Lat projection, R pediatric wrist radiograph, 8.6-year-old male, Siemens, 698x1286. 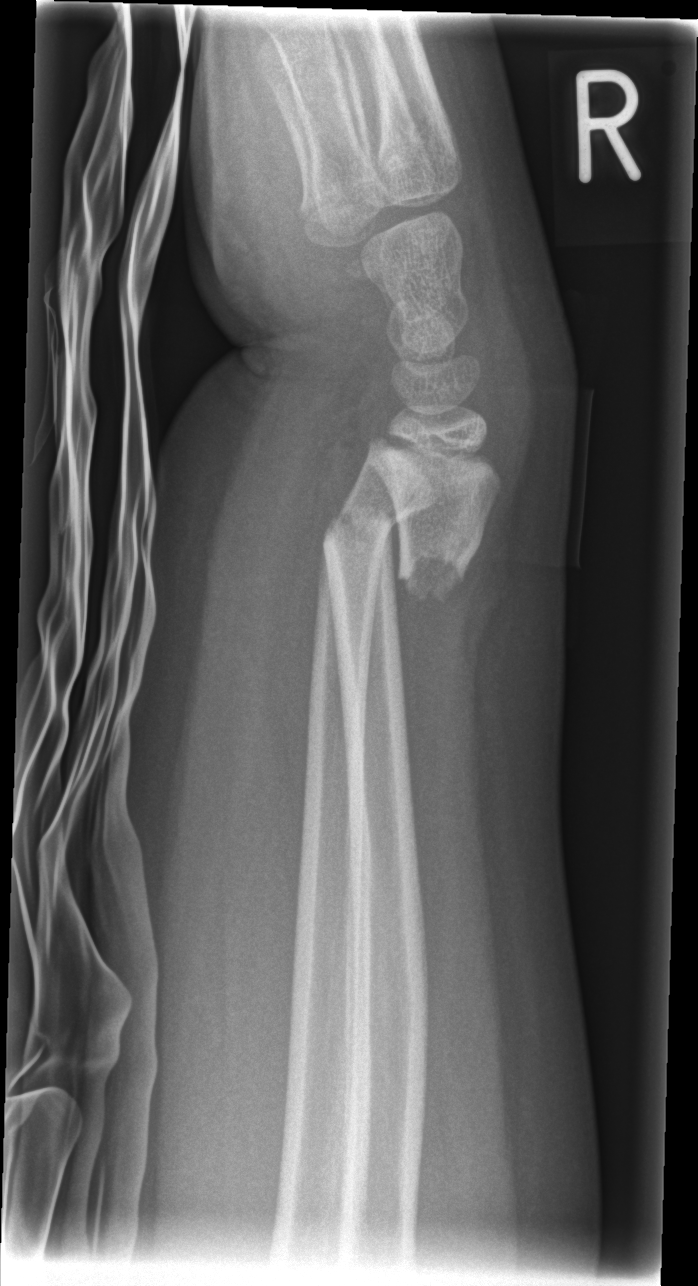

Fx: 2 @ (left=318, top=507, right=472, bottom=611) (left=321, top=501, right=412, bottom=556)